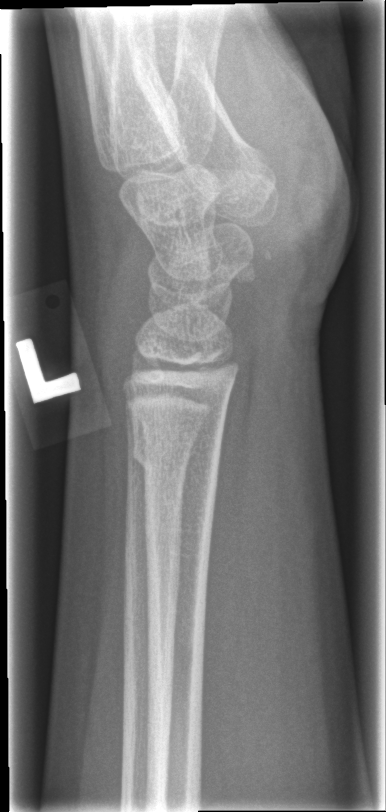 Lat view; L wrist radiograph; pediatric patient (female, age 8.2).
Q: Is there a fracture?
A: Bone fracture identified at (130, 429, 225, 488)
Q: AO code?
A: AO/OTA classification: 23r-M/2.1